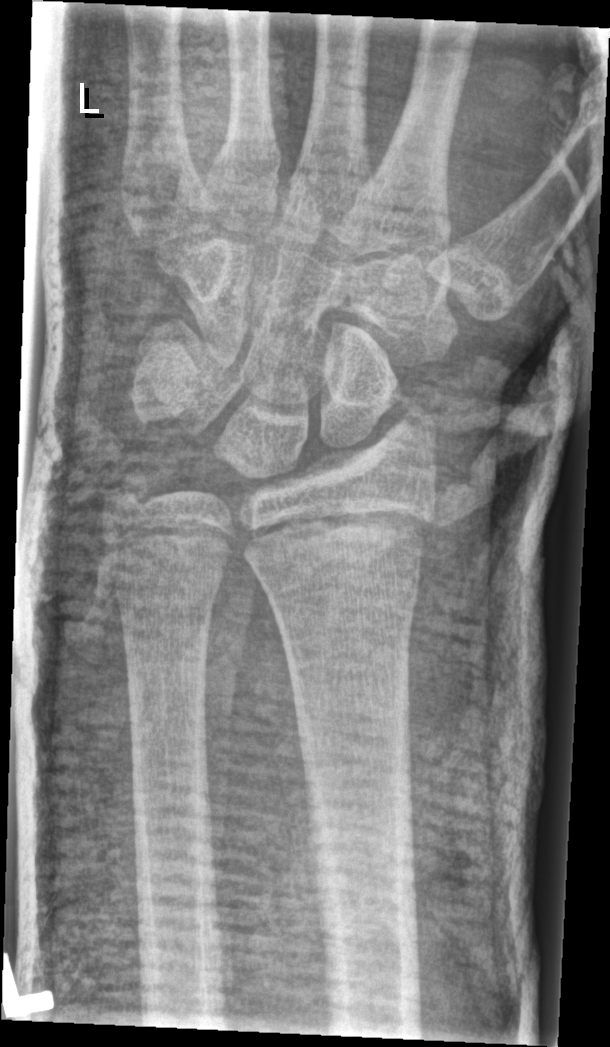 AP projection | L wrist radiograph | pediatric patient (female, age 13.8)
(boxes as x1,y1,x2,y2 (top-left / bottom-right, pixel units))
bone fracture: 2 @ bbox(244, 535, 431, 633); bbox(95, 459, 164, 523)